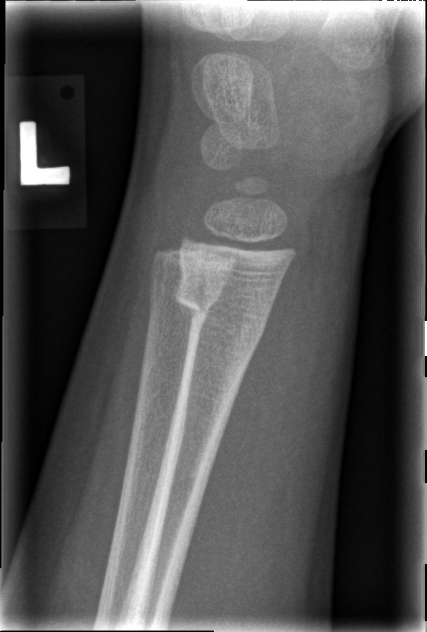
Left wrist plain radiograph of the wrist; lat projection; age 5.1 y, male:
(bounding boxes in image-pixel xyxy)
Q: Pronator fat-pad sign?
A: Positive pronator fat-pad sign — <181,208>-<305,598>
Q: Any fracture seen?
A: Bone fracture — <172,274>-<276,347>